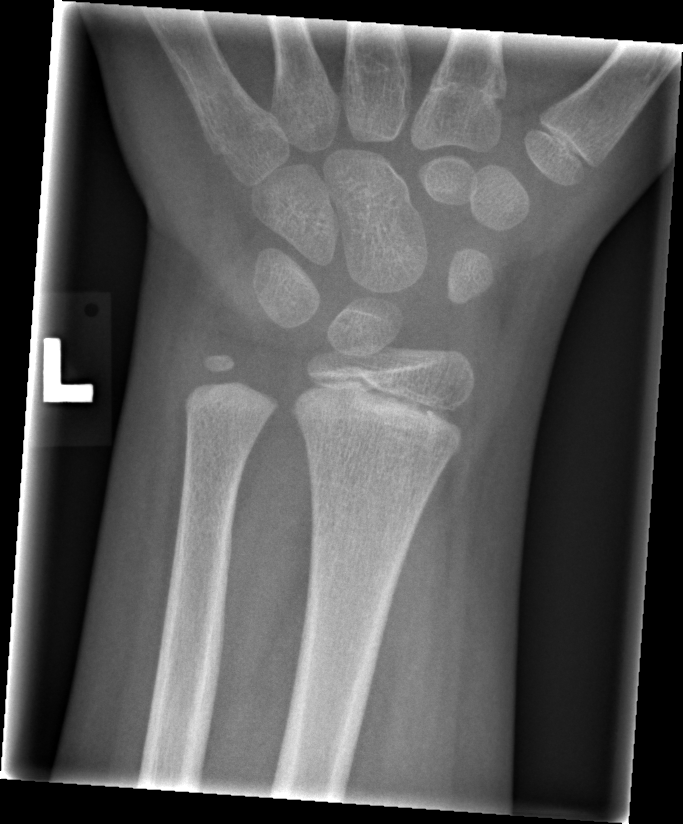 PA view, left plain radiograph of the wrist, age 8.1 y, male, diagnosis uncertain
No Fx annotated.